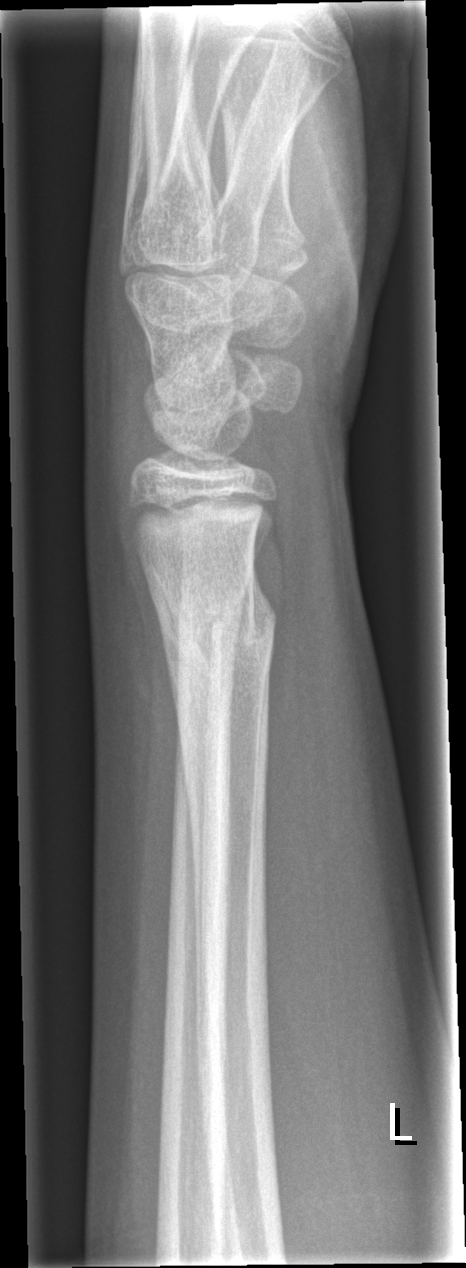

Lt pediatric wrist radiograph | lat view —
* Periosteal thickening: [x1=140, y1=553, x2=209, y2=1092]; [x1=251, y1=557, x2=275, y2=651].
* Bone fracture: [x1=157, y1=581, x2=278, y2=681].
* Fracture classified AO/OTA 23r-M/3.1; 23u-M/2.1.